Lateral projection · left pediatric wrist radiograph · age 10.7 y, male · in cast:
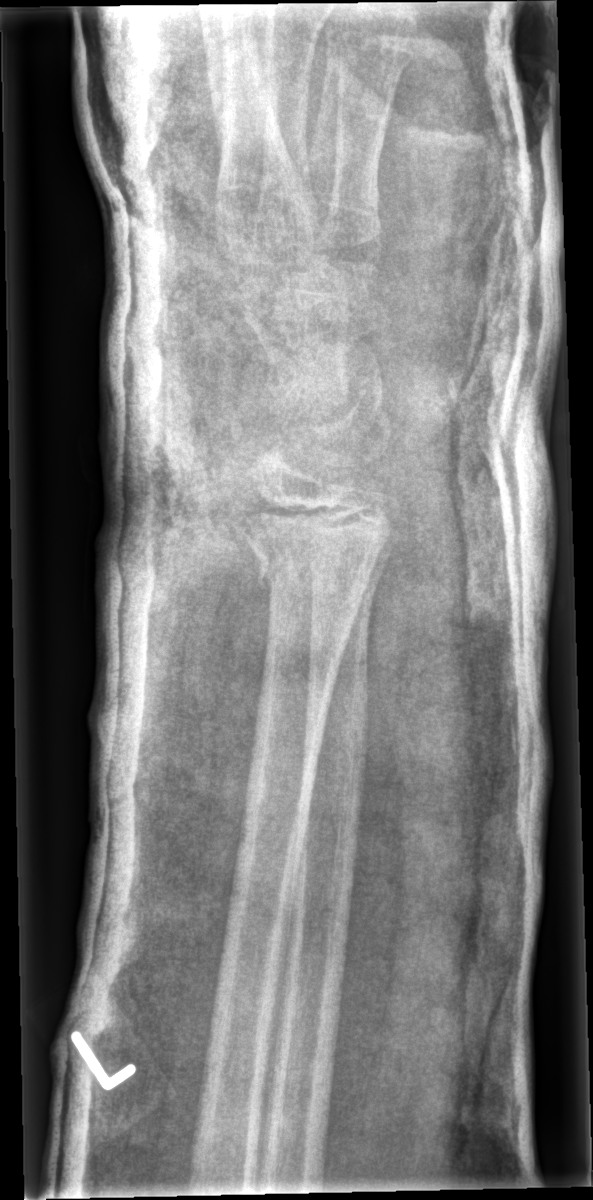 Pixel coordinates, top-left origin, xyxy.
Bone fracture — [229, 503, 393, 603].
AO/OTA classification: 23r-E/2.1; 23u-E/7.